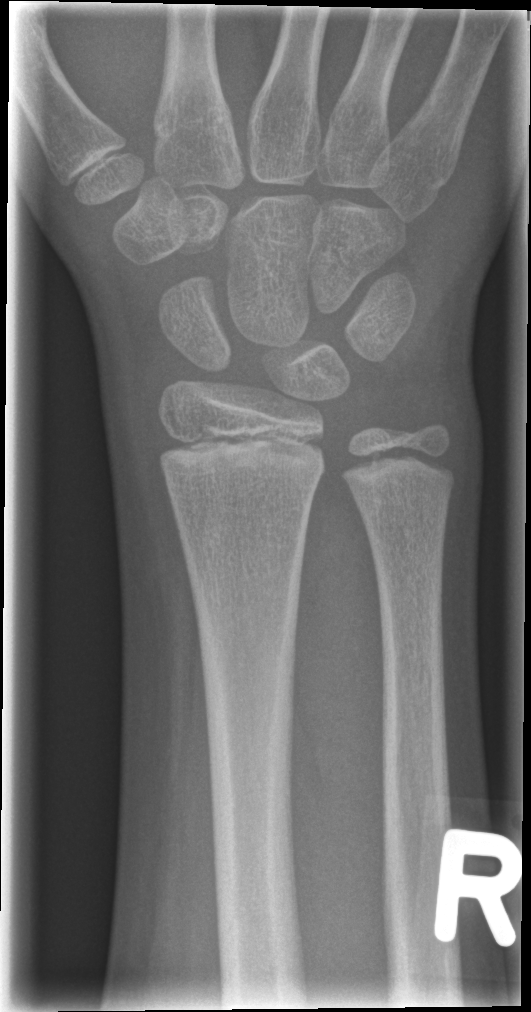 R wrist plain film | PA/AP | age 12.5 y, male | image 76.5 mm wide
FINDINGS — Fracture: none labeled.